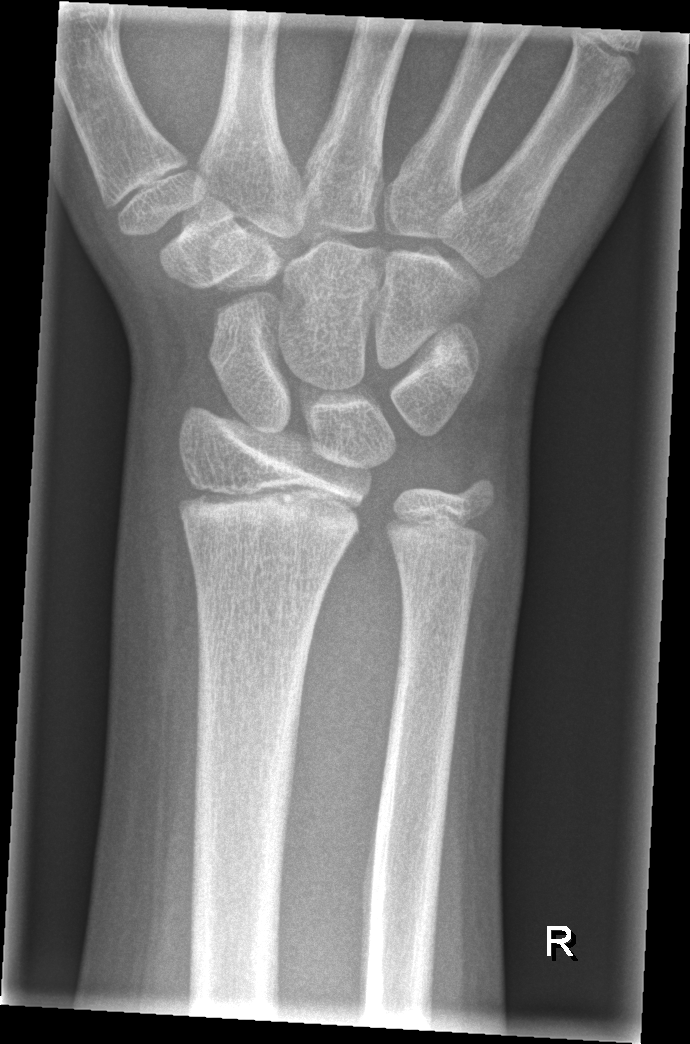
Right wrist X-ray, posteroanterior, boy, 11.8 yo.
Findings: No fracture labeled.